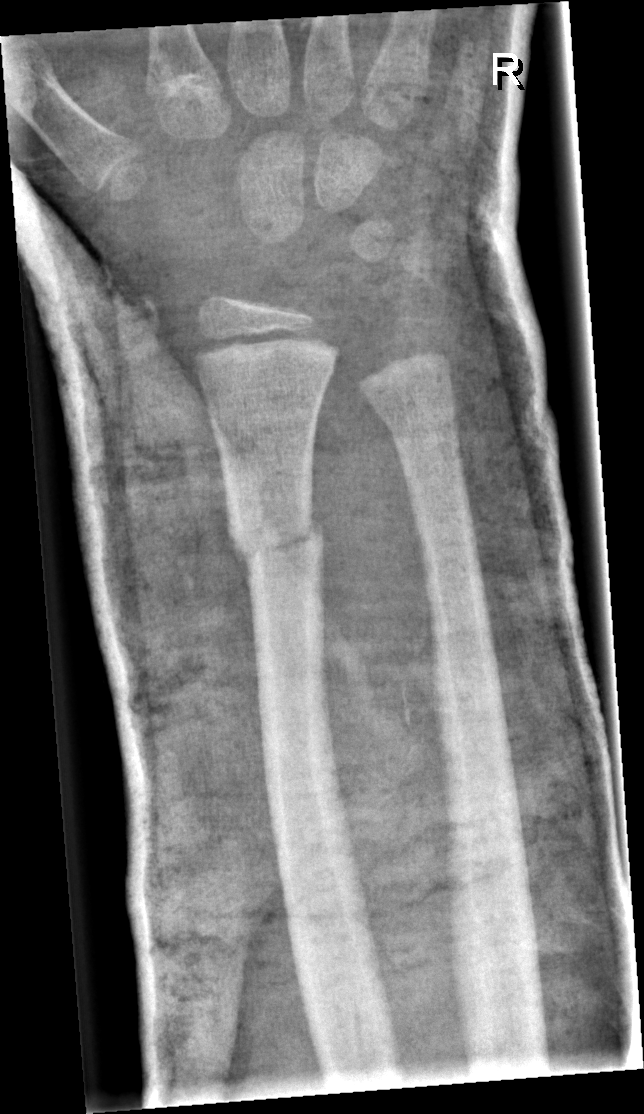 Frontal projection · R plain radiograph of the wrist · 6.1-year-old boy · subsequent exam · image size 644x1114 —
Fracture classified AO/OTA 23r-M/3.1; 23u-M/2.1. Fracture identified at 227 516 332 576; 380 390 458 445.